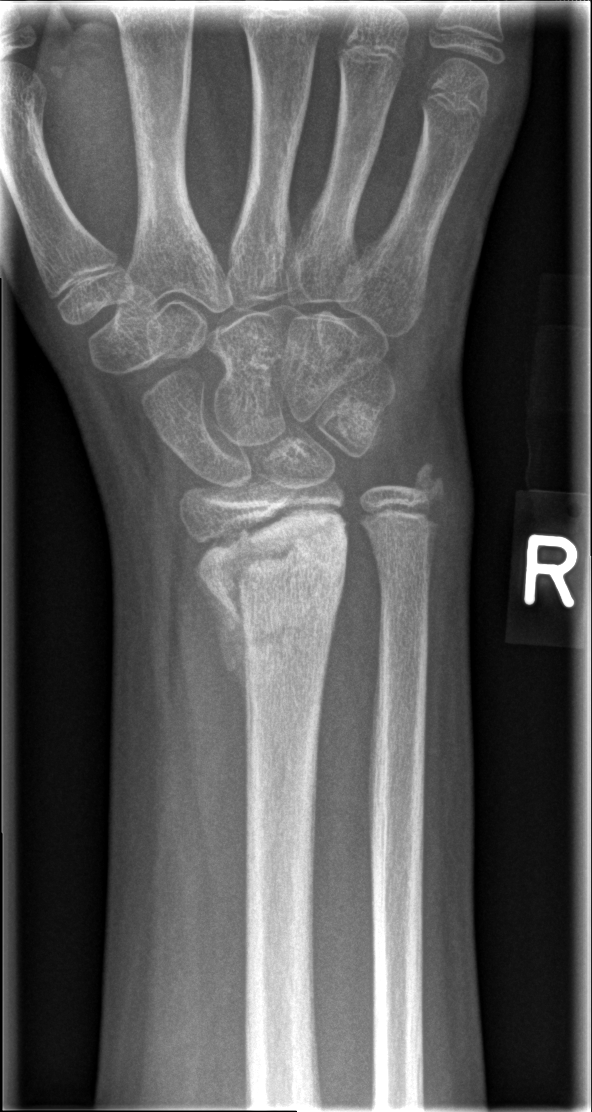

Right plain radiograph of the wrist; posteroanterior; female, 11.4 yo; follow-up; Siemens; 85.2 mm image width
Q: AO code?
A: AO code 23r-M/3.1; 23u-E/7
Q: Is there a fracture?
A: Two bone fractures at 184 526 352 678
  391 455 453 517
Q: Is there periosteal reaction?
A: Periosteal reaction identified at 194 571 249 723
Q: Bone density?
A: Decreased bone density (osteopenia)